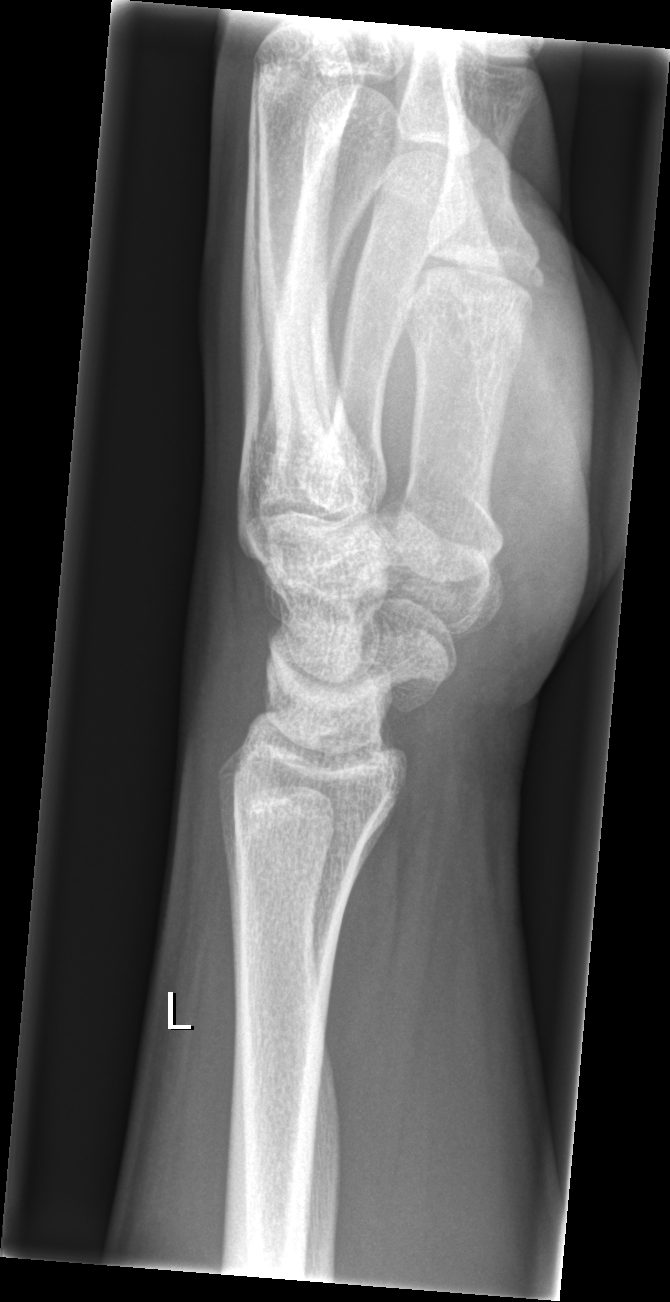 Lateral view, Lt pediatric wrist radiograph, index exam, 670 by 1302 pixels
fracture: none labeled